Left wrist X-ray | AP projection | pediatric patient (boy, age 15.6).
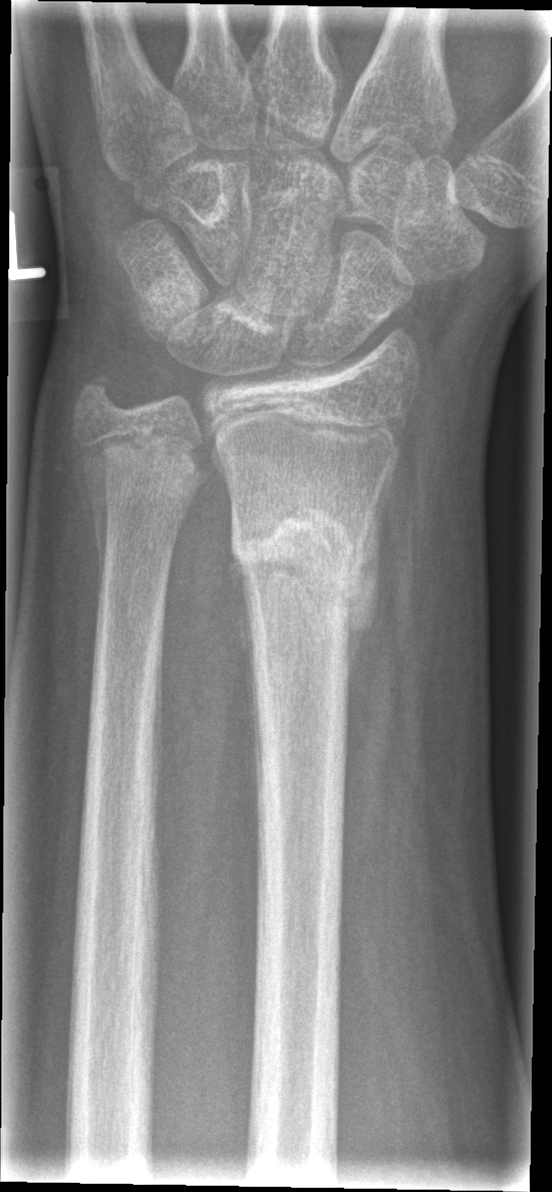

Reduced bone mineral density. Fracture identified at <226,489>-<384,619> <71,425>-<212,508> <73,365>-<133,424>. Periosteal thickening identified at <342,449>-<397,714>; <226,547>-<260,817>; <74,450>-<116,613>. AO code 23r-M/3.1; 23u-E/1; 23u-E/7.